Lateral view | L wrist XR | initial study | acquired on Siemens | image width 84.1 mm —
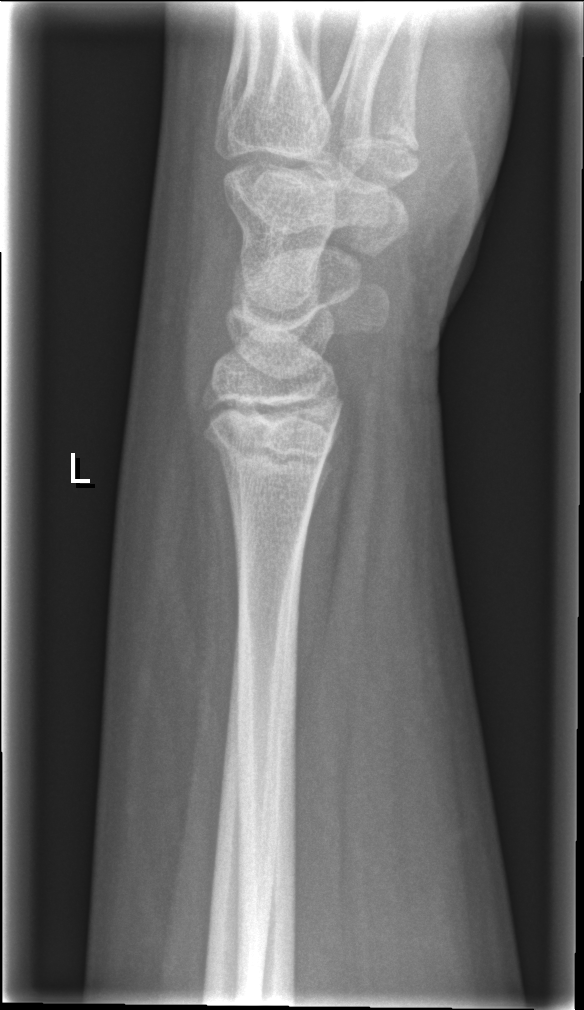
Bone fracture: 199,414,334,480
AO code: 23r-M/2.1